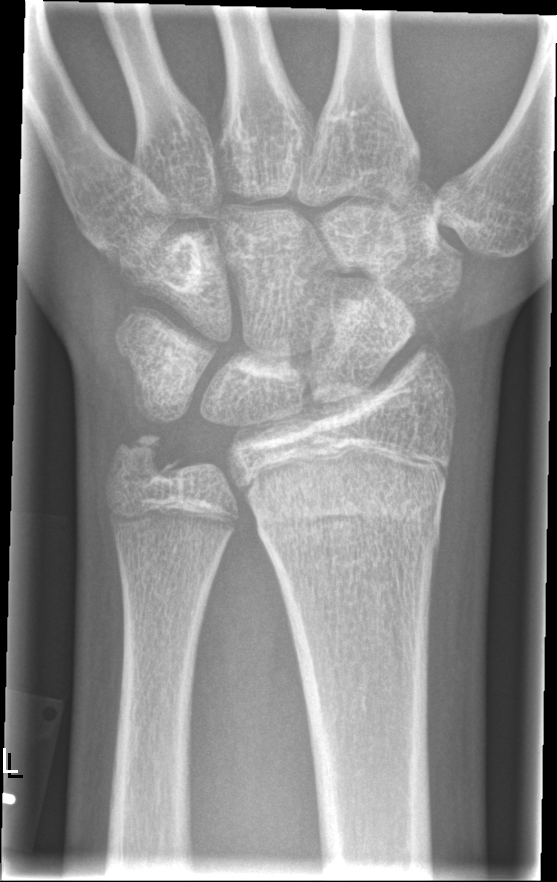
Frontal projection; L wrist plain film; 15.6-year-old boy; image width 80.2 mm
# pixel coordinates, top-left origin, xyxy
ao: 23r-M/3.1; 23u-E/7
fracture: 2 @ 244 449 452 561
  103 420 197 499
osteopenia: present